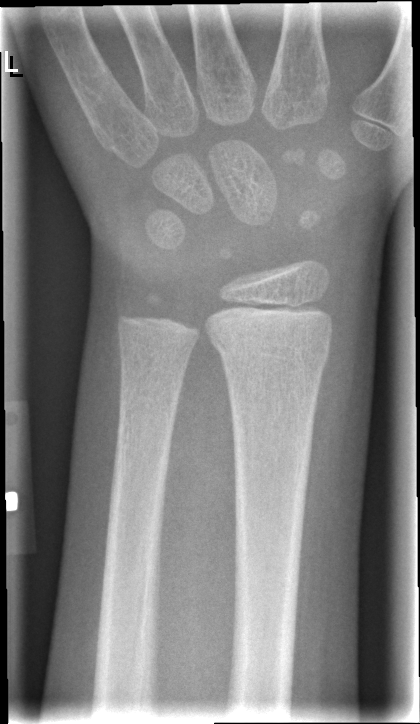 Frontal; Lt wrist plain film; pediatric patient (female, age 4.8); 420 x 724 px:
Bone fracture — bbox(206, 324, 333, 373).